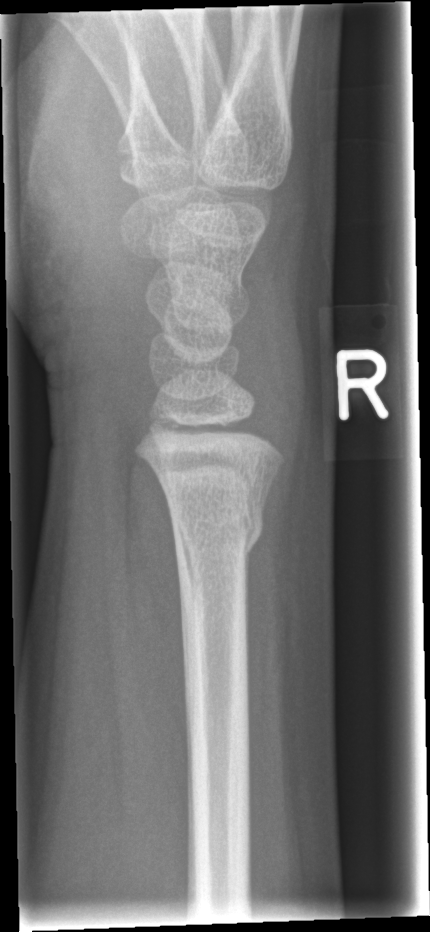

Lateral view · Rt wrist X-ray
One fracture at 170,499,266,567.